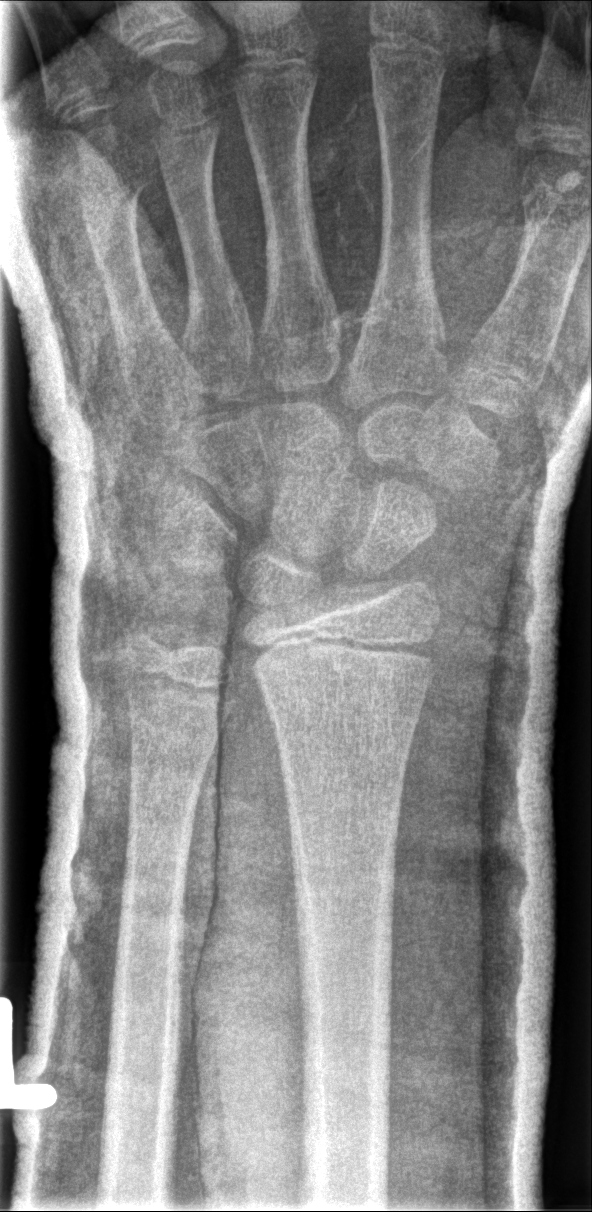
Frontal view · Lt wrist plain film · follow-up · cast present
Q: Fracture present?
A: Fracture present, though not clearly seen in this view